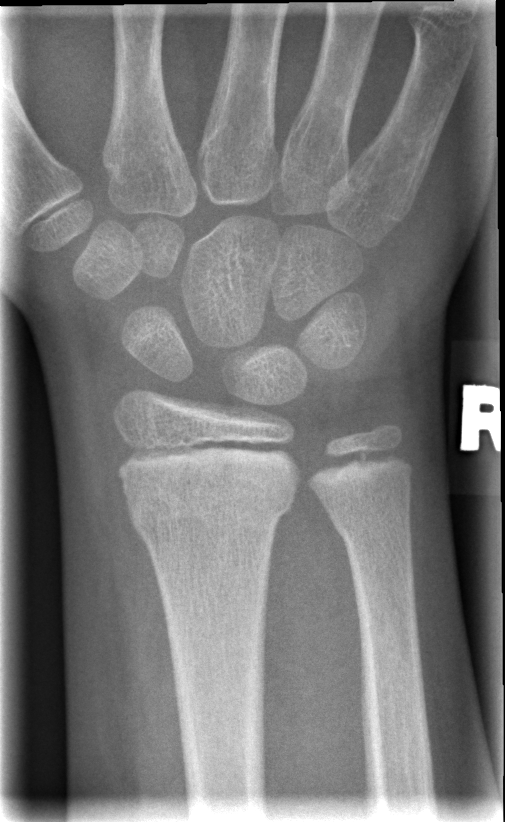

PA/AP, right wrist XR, pediatric patient (male, age 8.5), image size 505x822 —
FINDINGS: Two Fx at (121, 462, 300, 554), (325, 498, 415, 558). AO/OTA classification: 23r-M/3.1; 23u-M/2.1.